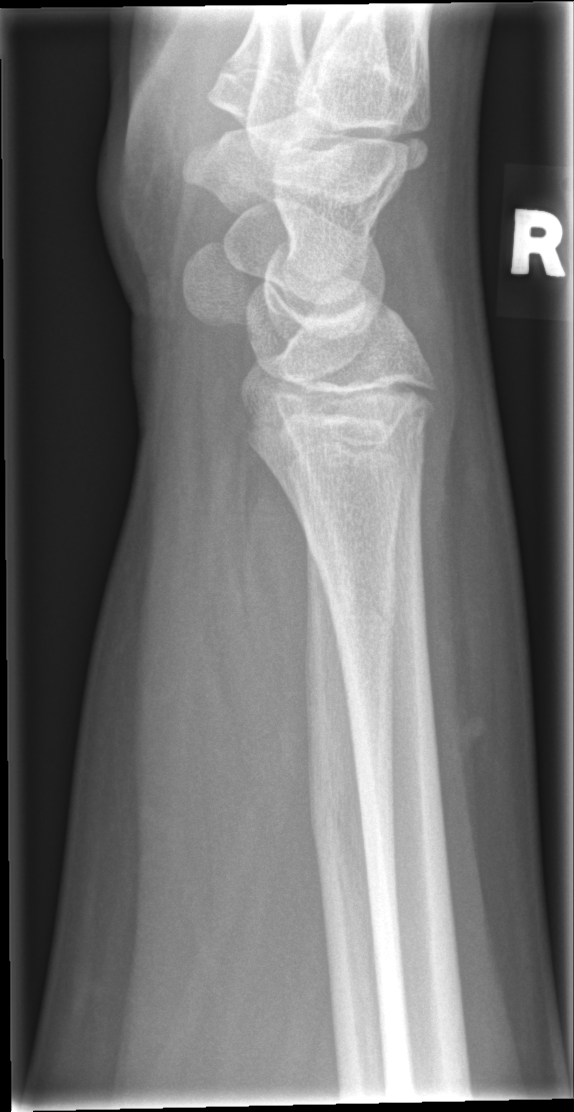
R wrist X-ray; lat view; 15.1y M; presentation radiograph; Siemens —
(bounding boxes in image-pixel xyxy)
Q: AO code?
A: AO code 23r-E/2.1; 23u-M/3.1
Q: Any soft-tissue swelling?
A: One soft-tissue swelling at <109,416>-<337,1036>
Q: Locate any fractures.
A: Two Fx at <239,383>-<442,461>; <305,541>-<397,645>